R wrist X-ray; PA/AP; follow-up; 106.8 mm image width — 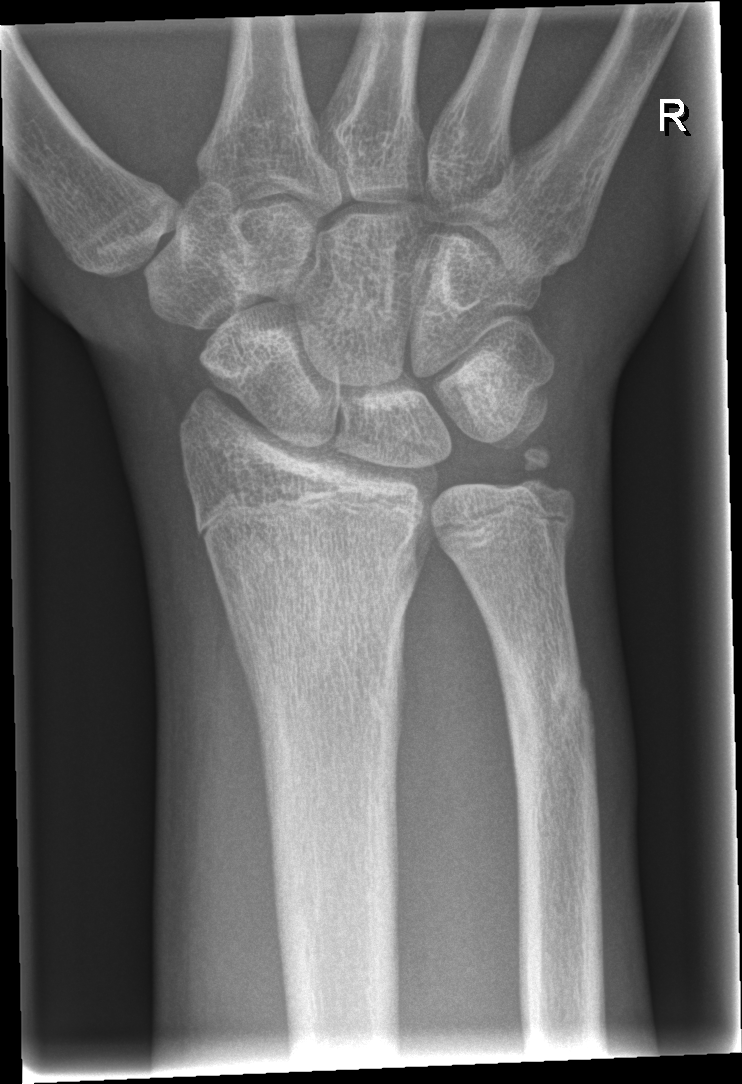
Bone fracture: bbox(224, 546, 426, 704); bbox(494, 643, 597, 774); bbox(516, 440, 584, 523).